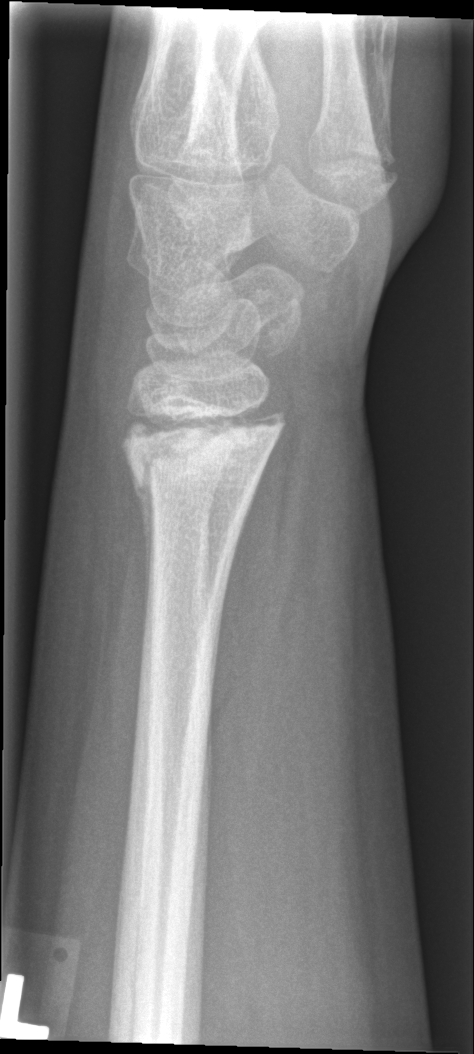
Lt wrist XR | lat projection | 11.1y M | detector: Siemens.
(pixel coordinates, top-left origin, xyxy)
Periosteal new bone = 1 @ (138, 484, 155, 570)
Fx = (125, 430, 265, 505)
Osteopenia = present